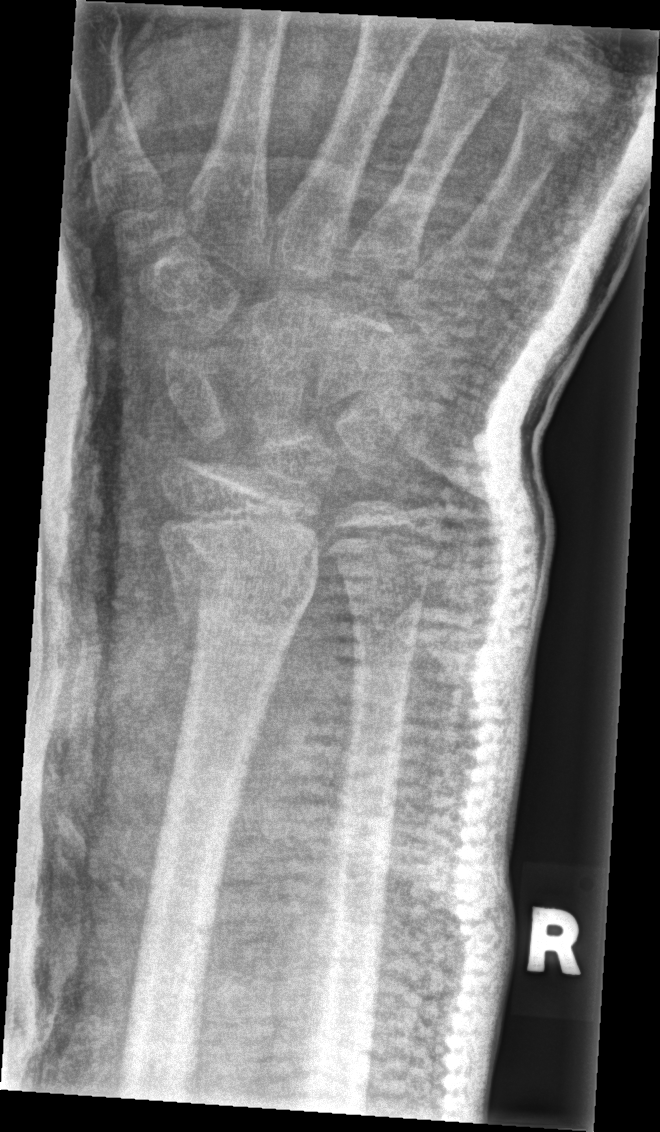

Right wrist plain film · posteroanterior projection · male, 11.7 yo · subsequent exam · cast present · Siemens.
FINDINGS: (boxes as x1,y1,x2,y2 (top-left / bottom-right, pixel units)) Bone fracture identified at bbox(156, 501, 323, 628). Fracture classified AO/OTA 23r-M/3.1.